Rt wrist radiograph; posteroanterior view; 69.1 mm image width —
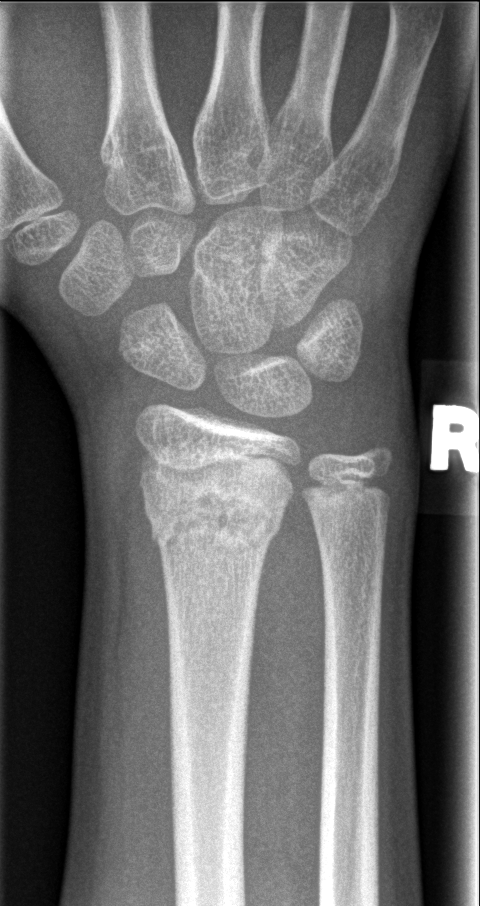
{
  "_coords": "pixel coordinates, top-left origin, xyxy",
  "fracture": "2 @ 139 472 295 558\n  355 432 400 481"
}